Left wrist XR, frontal projection, detector: Siemens, image 68.7 mm wide.
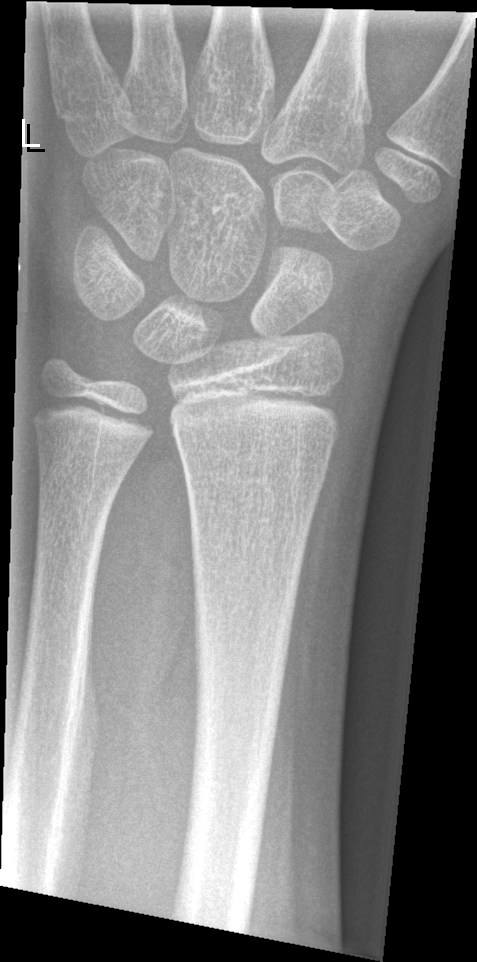
  fracture: none labeled